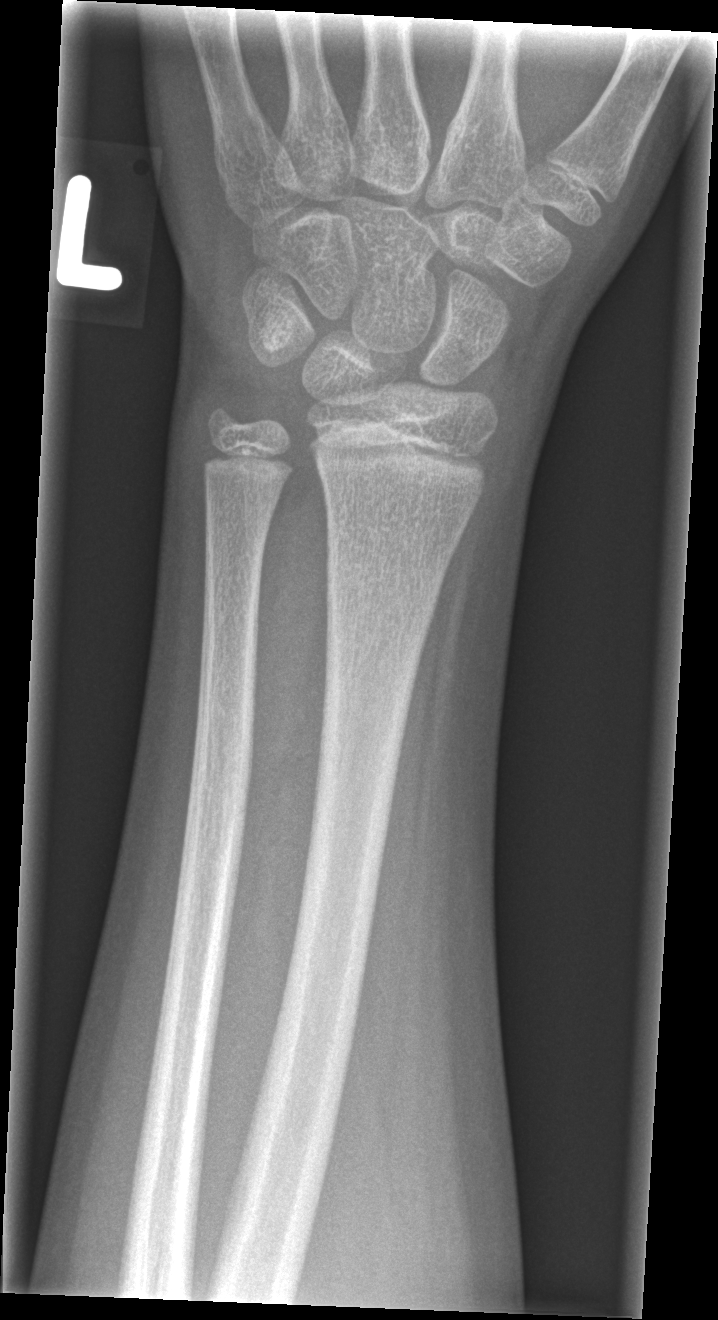 PA projection · left wrist plain film · 718 by 1320 pixels.
(bounding boxes in image-pixel xyxy)
Q: Fracture present?
A: One bone fracture at (left=322, top=554, right=448, bottom=621)
Q: AO code?
A: AO/OTA classification: 23r-M/2.1